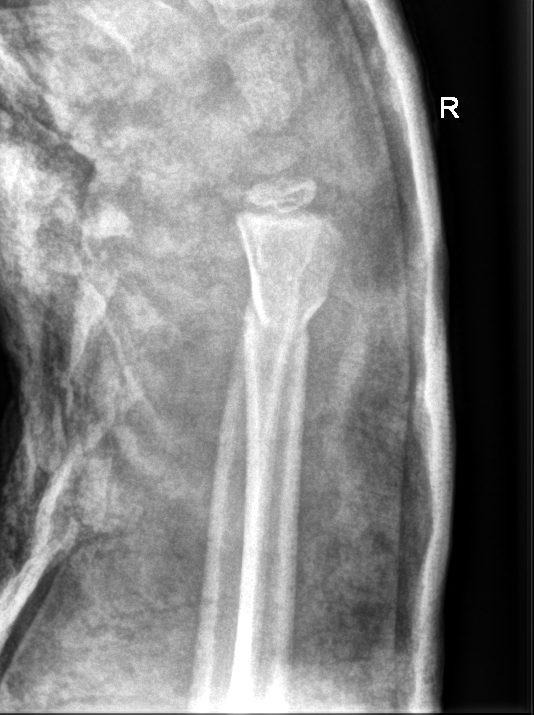

Lat; right wrist XR; 534 x 715 px.
Boxes as x1,y1,x2,y2 (top-left / bottom-right, pixel units).
AO code 23-M/3.1.
Bone fracture — [225, 279, 332, 367].